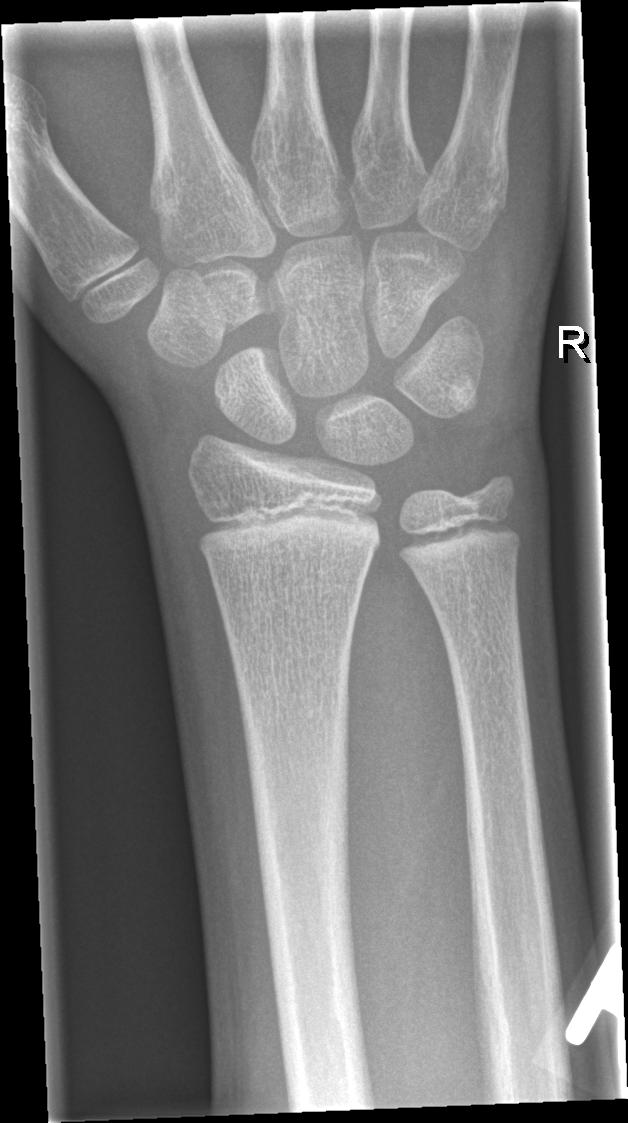

R plain radiograph of the wrist · PA/AP projection · 11.9y M · 628 by 1123 pixels
Bone fracture = none labeled